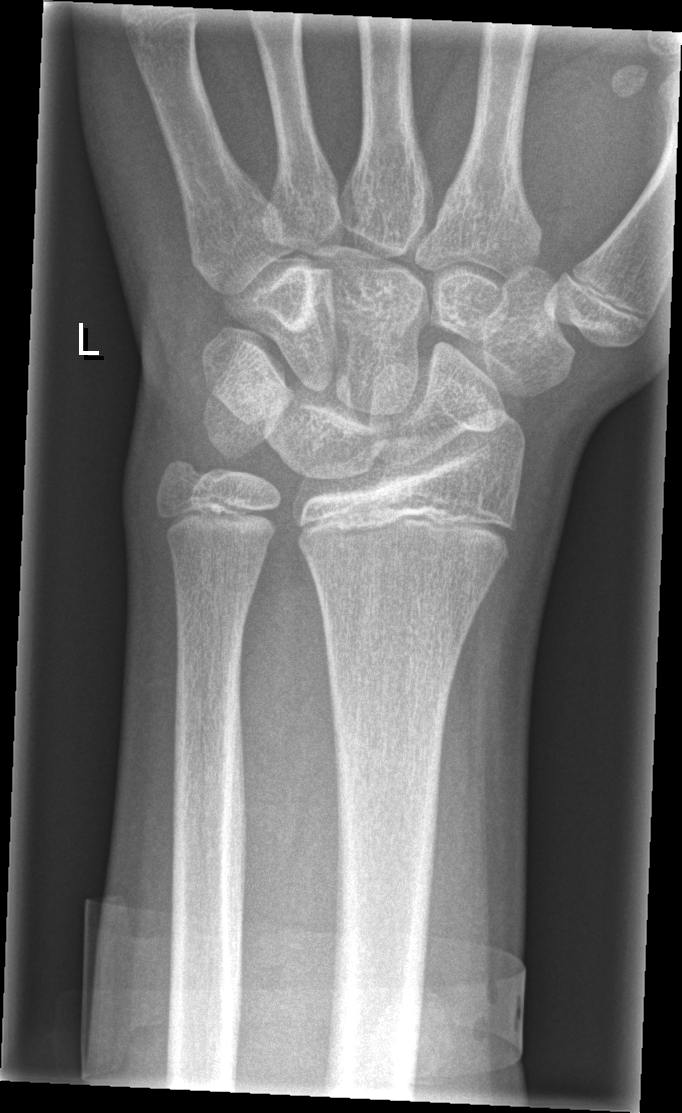
Left wrist XR; AP; detector: Siemens —
bone fracture: none labeled